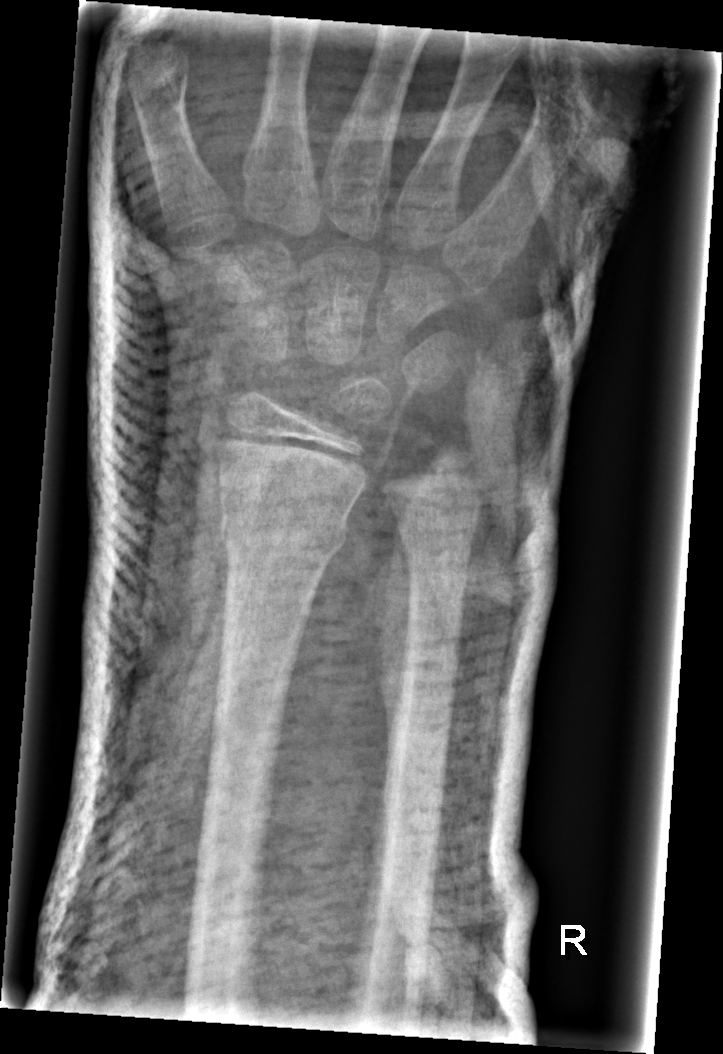

R wrist radiograph · PA/AP projection · 8.4-year-old male · follow-up · 723x1054:
(boxes as x1,y1,x2,y2 (top-left / bottom-right, pixel units))
Bone fracture: <219,508>-<350,557>
AO code: 23-M/2.1